Left wrist plain radiograph of the wrist; posteroanterior 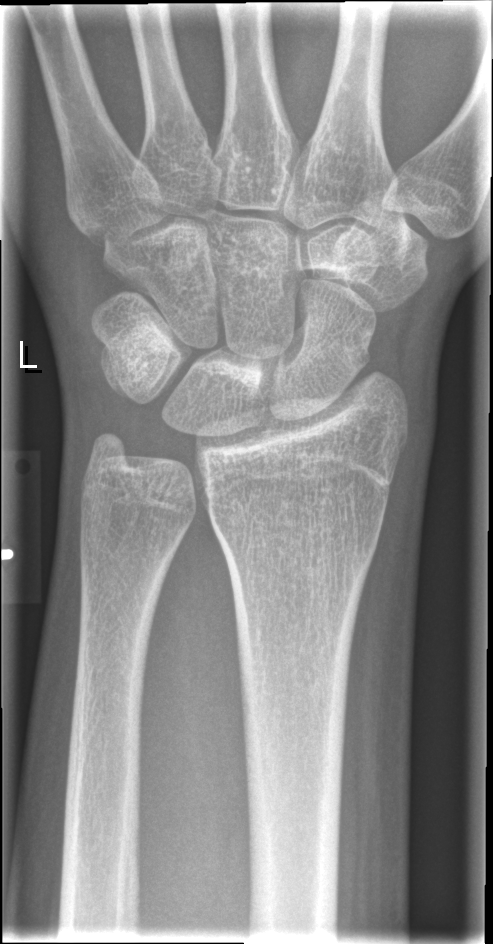
Q: Fracture present?
A: No fracture labeled